R wrist plain film | frontal projection | boy, 7.1 yo | in cast
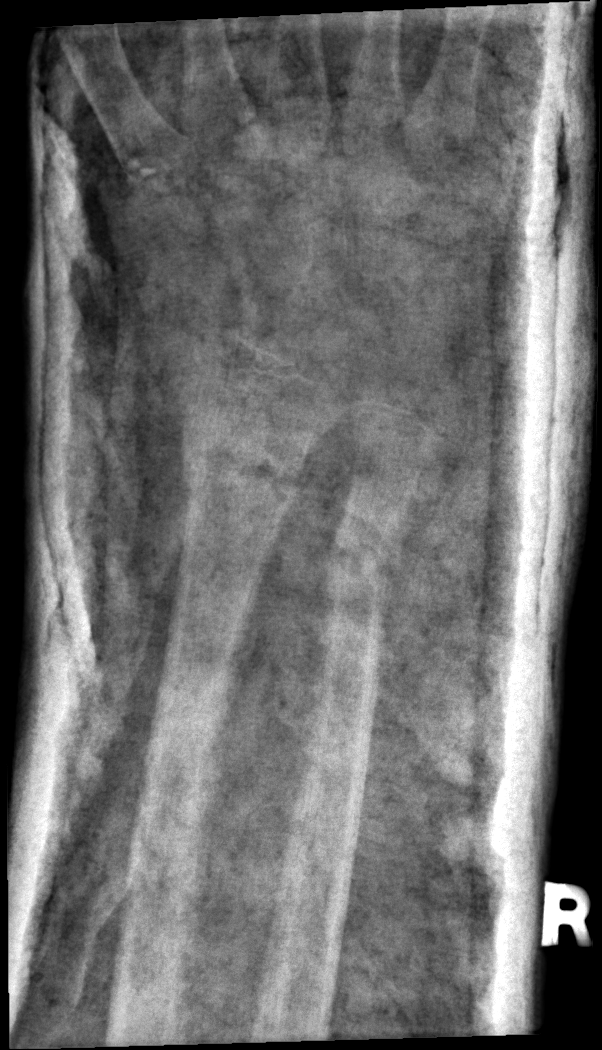
Q: Is there a fracture?
A: Fx identified at [x1=177, y1=416, x2=309, y2=530] [x1=320, y1=510, x2=413, y2=592]